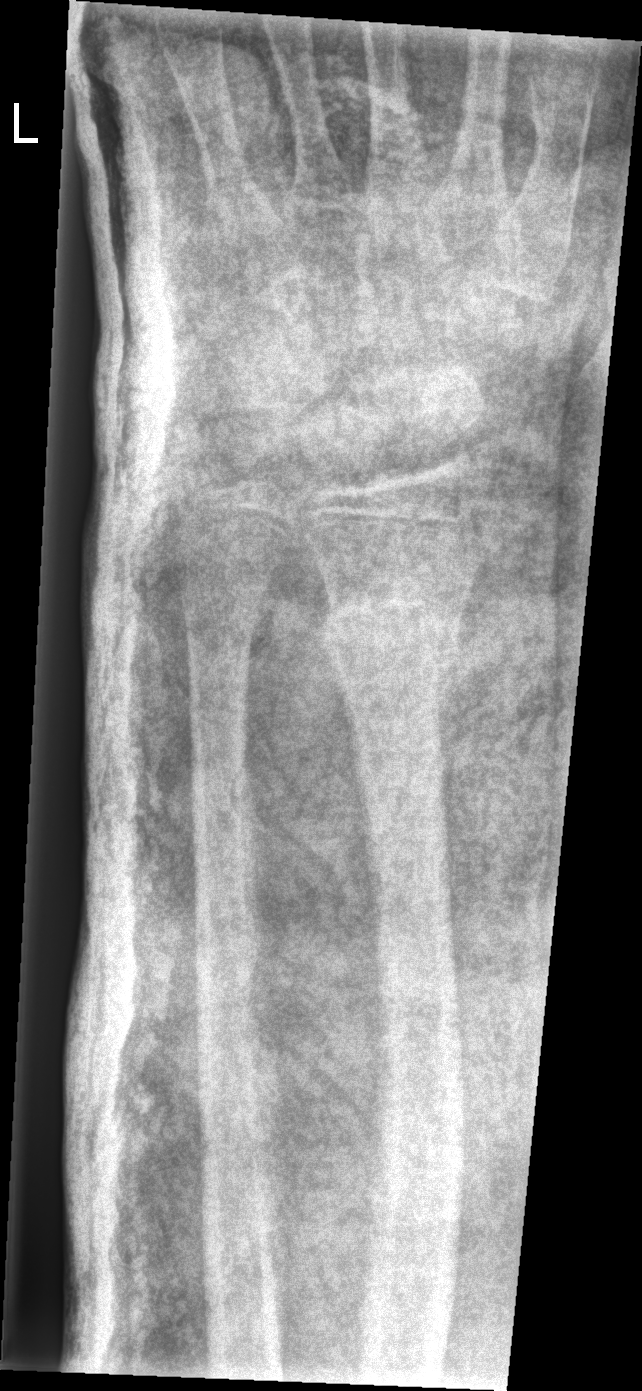
Frontal projection; Lt wrist X-ray; cast in situ; 642x1391 —
FINDINGS: (boxes as x1,y1,x2,y2 (top-left / bottom-right, pixel units)) Fracture: 316 589 467 686.